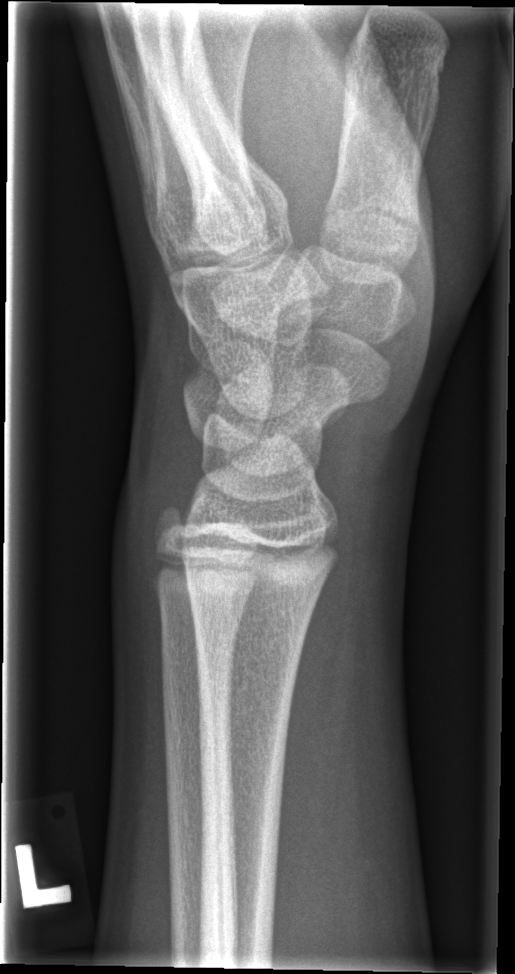

Lat projection | left wrist plain radiograph of the wrist | equivocal findings:
FINDINGS: No fracture annotation.